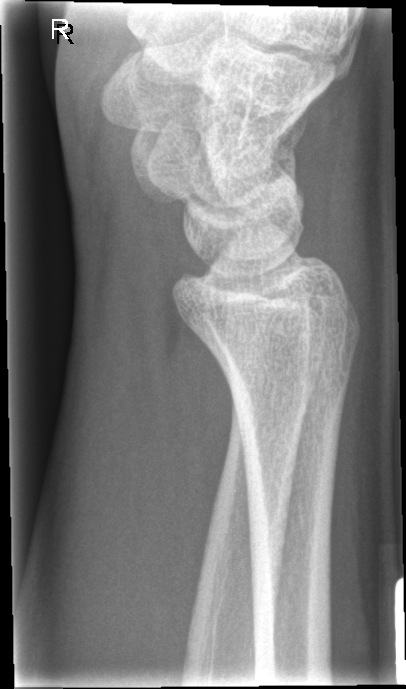

Rt wrist X-ray; lateral view; Siemens.
No fracture annotation.